Lt wrist X-ray; posteroanterior projection 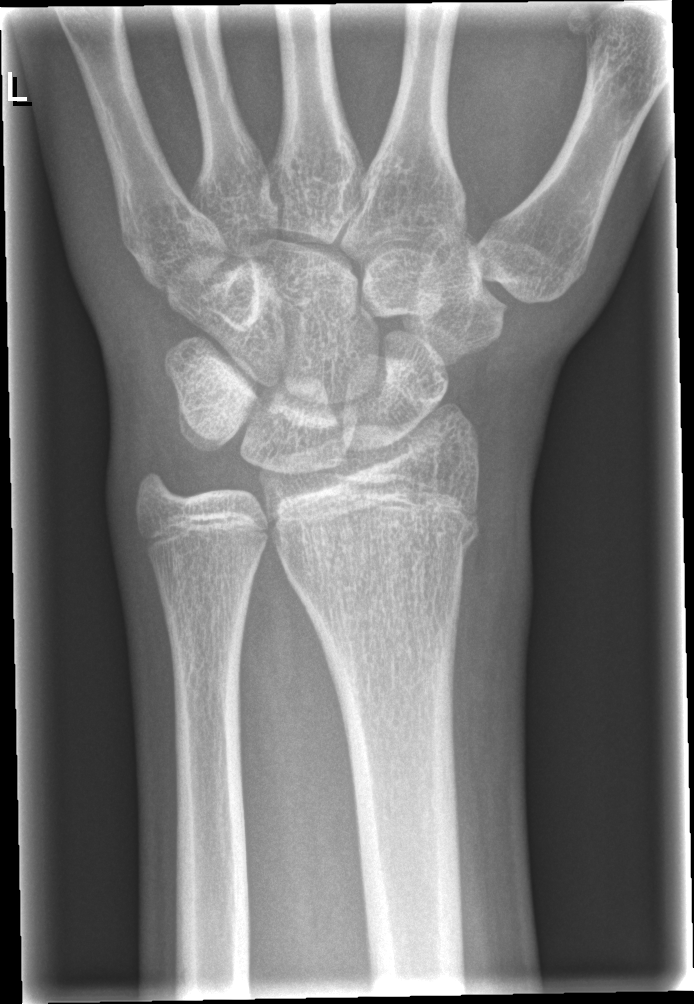 Findings: Fx identified at 275 498 486 568. AO/OTA classification: 23r-M/2.1.